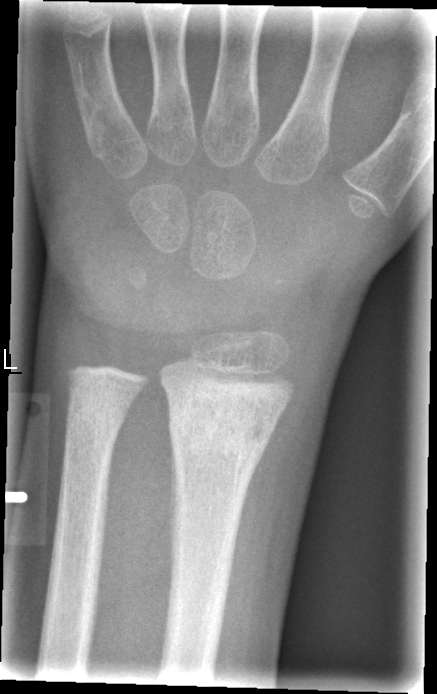

Frontal projection · Lt wrist plain film · 3.3-year-old male.
{"periostealreaction": "1 @ <168,440>-<180,603>", "fracture": "2 @ <168,403>-<277,462>, <62,377>-<132,441>"}